Left plain radiograph of the wrist · AP projection · 7.1y M · subsequent exam.
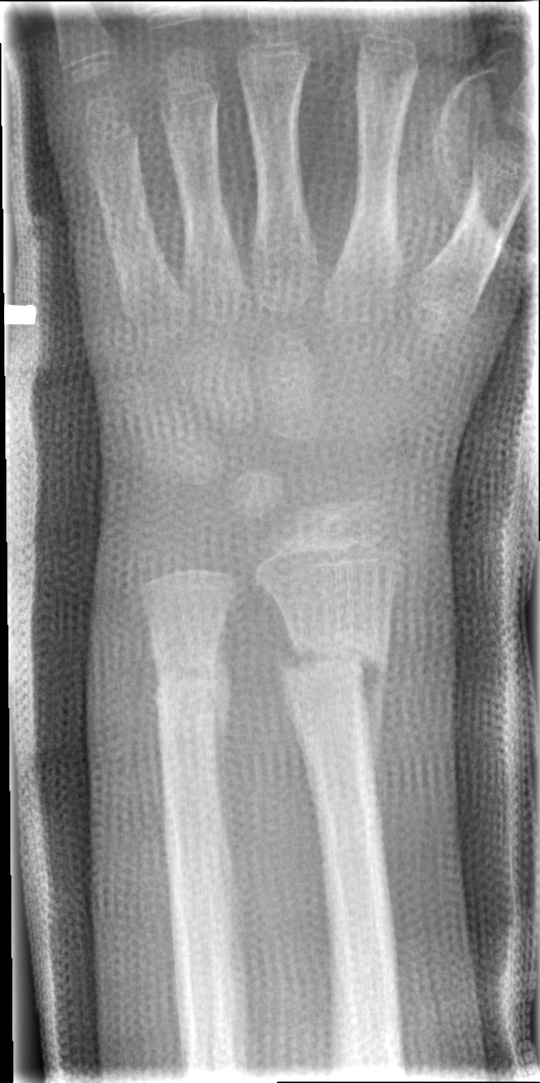

Periosteal new bone = 3 @ 212,601,234,851
  360,651,388,832
  273,595,304,673
AO/OTA = 23-M/3.1
Fx = 2 @ 270,629,394,705; 146,647,226,713